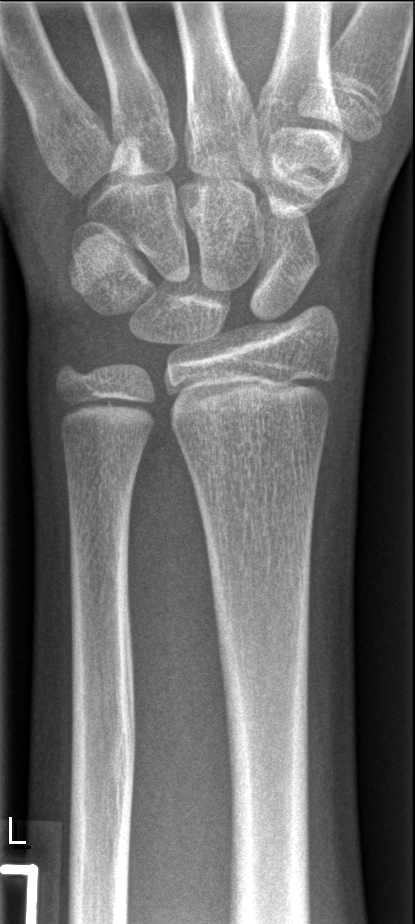
Posteroanterior · left wrist XR · age 10.5 y, girl
Fx: none labeled